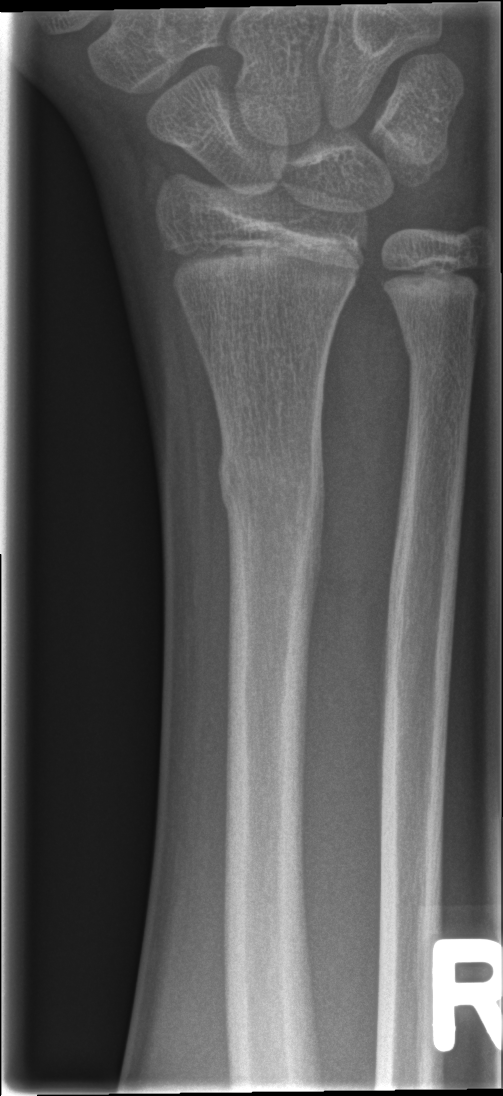 Rt pediatric wrist radiograph · posteroanterior projection · presentation radiograph
Two fractures at <215,441>-<329,603>; <400,336>-<477,390>.
AO code 23-M/2.1.